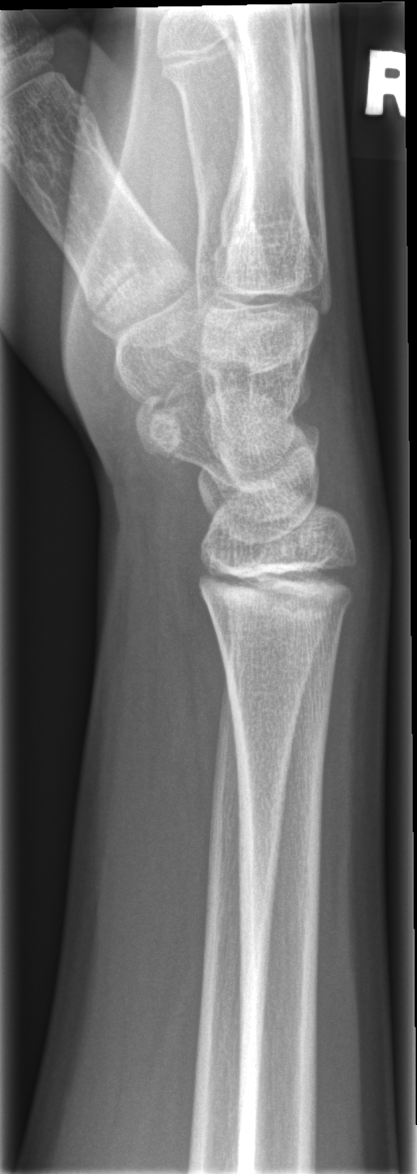

Lat projection; Rt wrist plain film; pediatric patient (boy, age 14.1); equivocal findings.
* No fracture annotation.